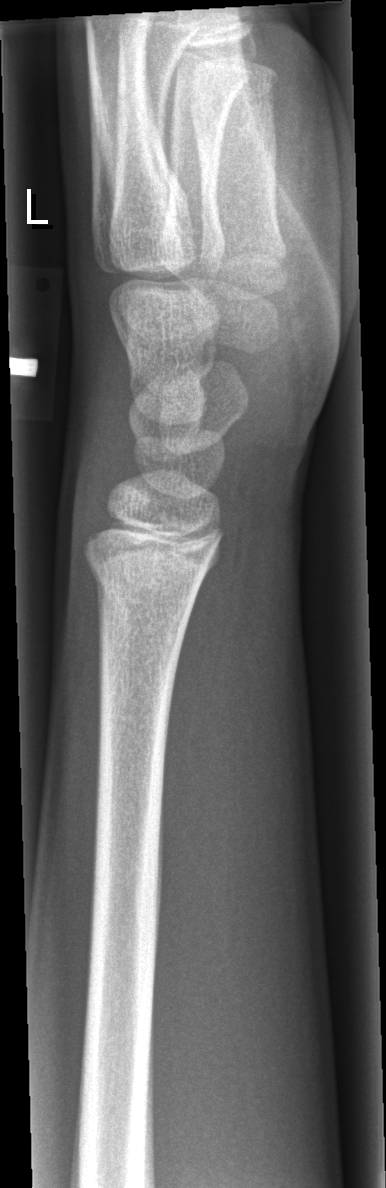 Lat view · L wrist XR · 11.7y M · presentation radiograph:
Fracture: 1 @ 82 543 206 617